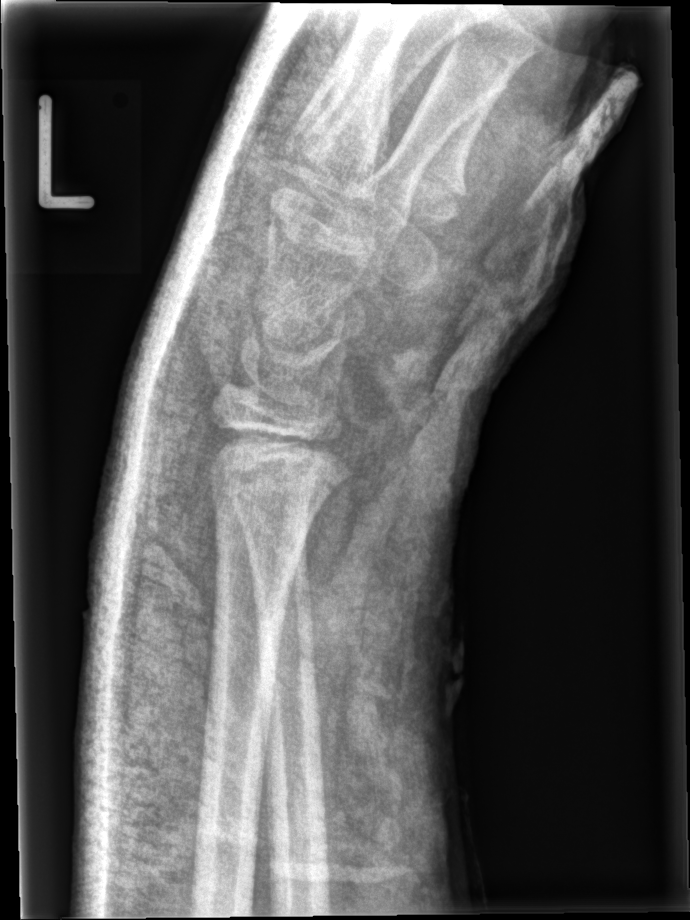
L wrist X-ray, lateral view, subsequent exam —
Fracture: 1 @ 197,412,362,503